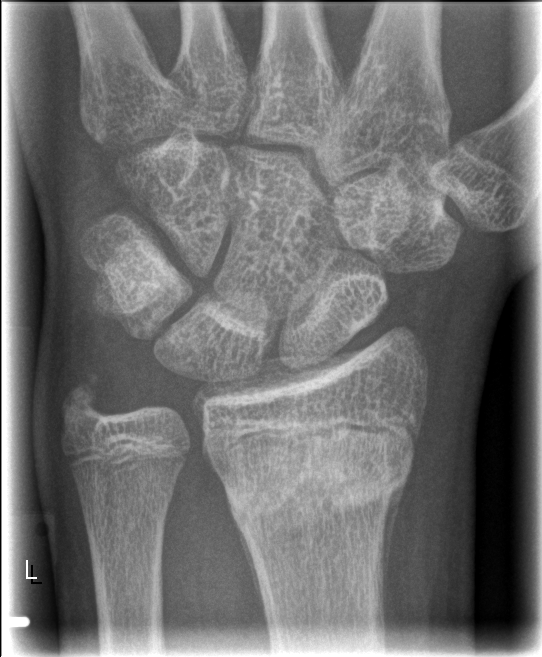

Lt wrist X-ray; posteroanterior; detector: Siemens.
Coordinates are [x1, y1, x2, y2] in image pixels. Bone fracture: (left=213, top=435, right=418, bottom=527) (left=56, top=371, right=115, bottom=430). Periosteal new bone: (left=375, top=473, right=408, bottom=625). Osteopenia.